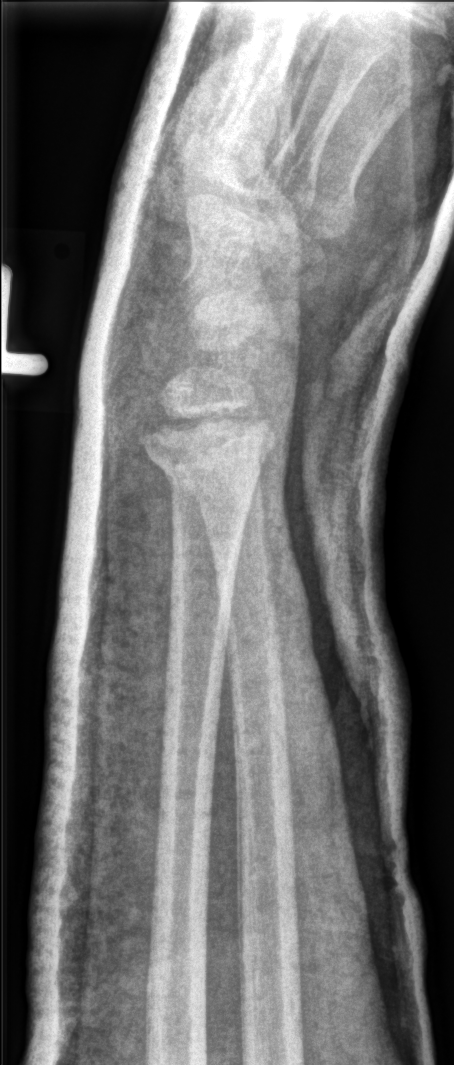

Lat view, left wrist plain radiograph of the wrist, imaged through cast, 454x1065:
- AO code 23-M/2.1.
- Bone fracture: <151,454>-<222,524>.